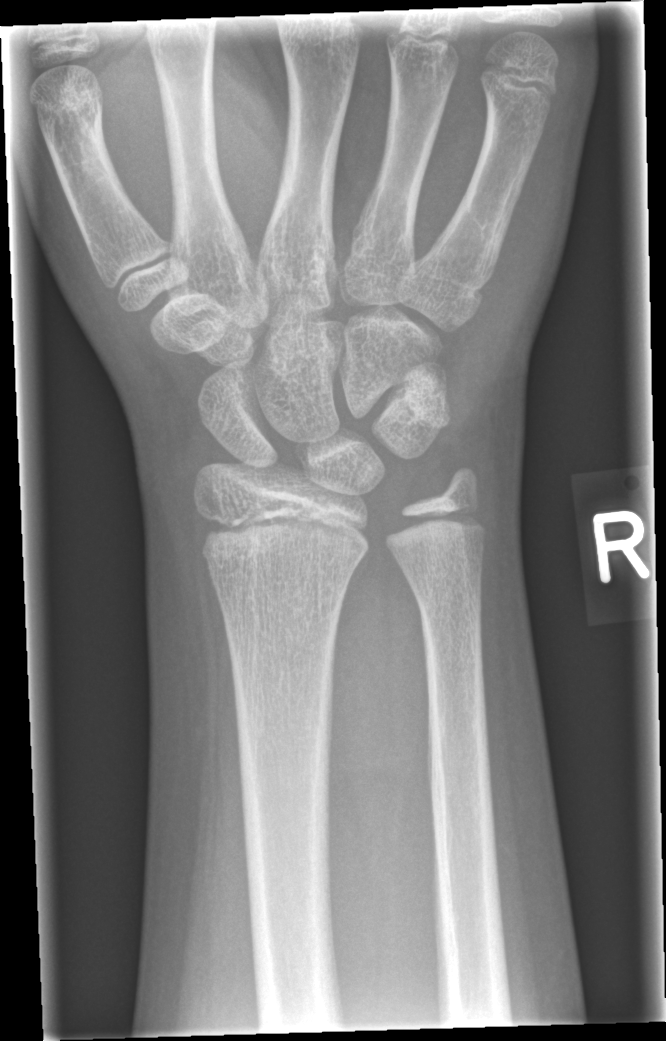

Right wrist XR · PA/AP projection · girl, 10.6 yo · detector: Siemens · image 95.9 mm wide:
Fx: none.